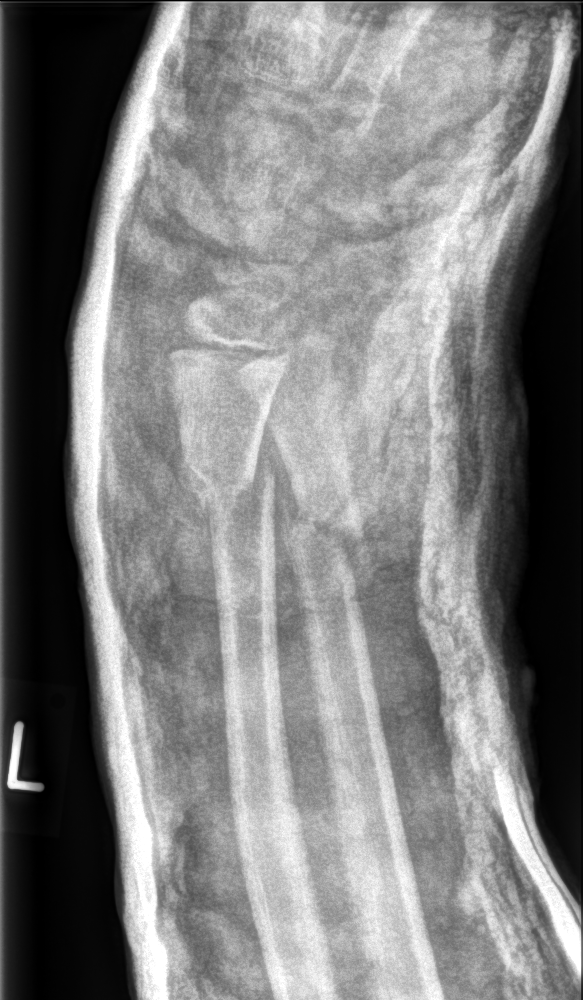 Left wrist XR; PA; cast present —
Findings: (bounding boxes in image-pixel xyxy) Fractures — [172, 448, 279, 541]; [275, 494, 372, 584].